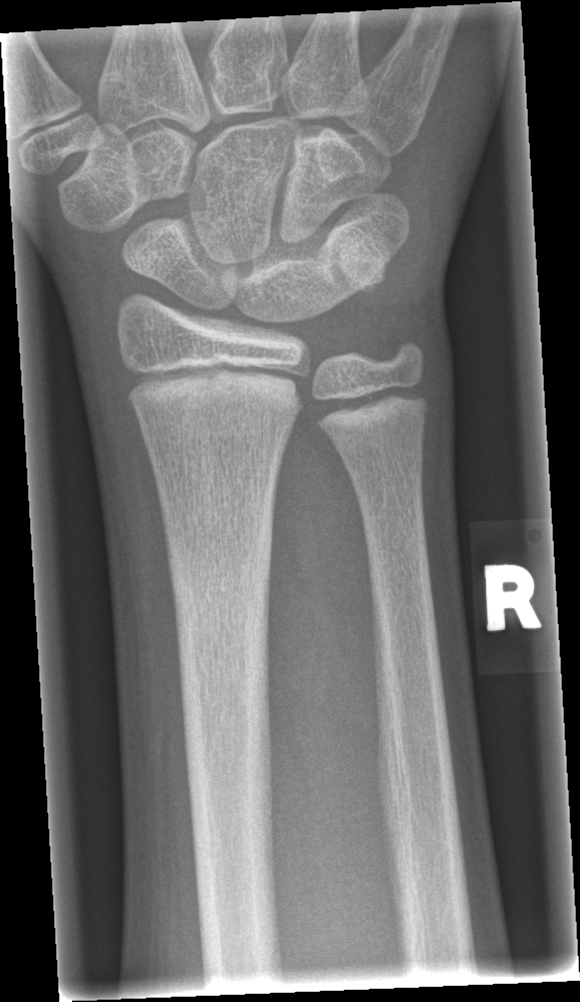 Posteroanterior projection · R plain radiograph of the wrist
{"fracture": "bbox(160, 484, 281, 715)"}